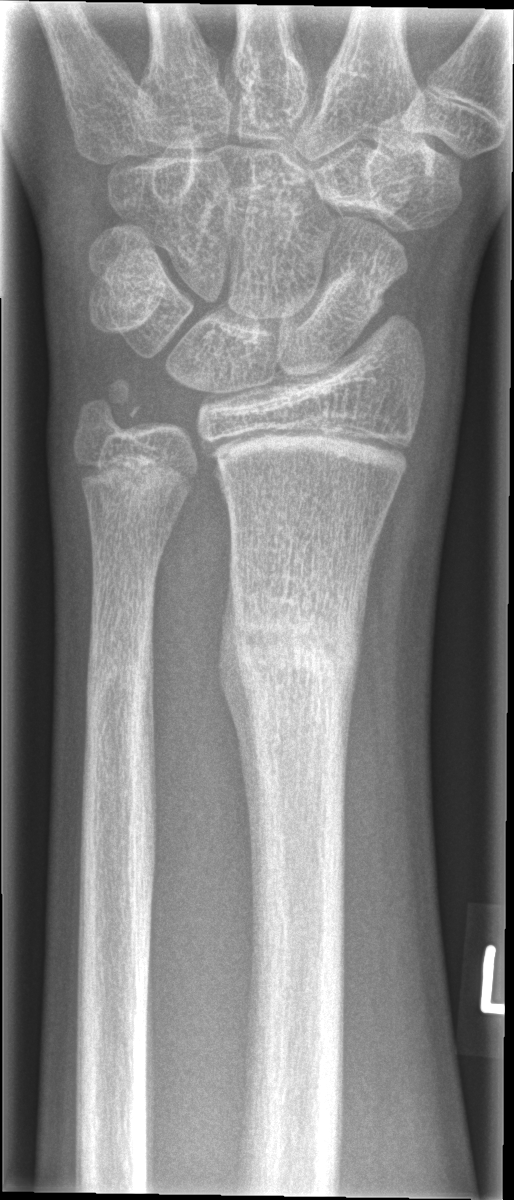 Left wrist XR · PA/AP projection
Pixel coordinates, top-left origin, xyxy. Fractures — (left=224, top=595, right=370, bottom=691) (left=70, top=372, right=151, bottom=444). AO/OTA classification: 23r-M/3.1; 23u-M/2.1; 23u-E/7. Periosteal new bone identified at (left=218, top=564, right=270, bottom=1132).